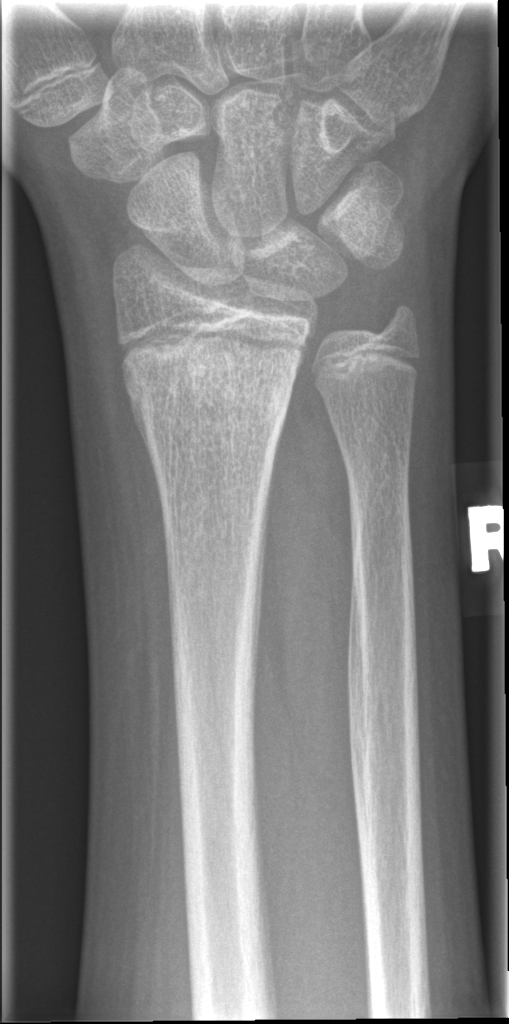
AP projection | right wrist XR | age 15.5 y, male | subsequent exam:
Q: What is the AO/OTA classification?
A: AO code 23r-M/3.1
Q: Any fracture seen?
A: Bone fracture: (124, 322, 306, 446)